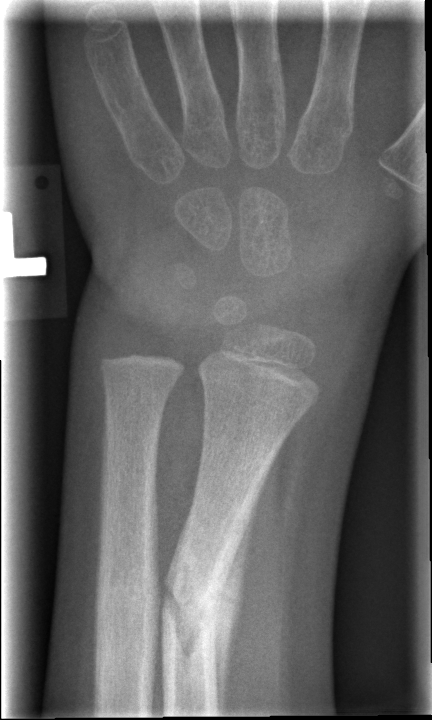
PA projection; Lt plain radiograph of the wrist; detector: Siemens
periosteal thickening = 1 @ [x1=209, y1=475, x2=268, y2=716]
bone fracture = 2 @ [x1=160, y1=546, x2=237, y2=644]; [x1=91, y1=563, x2=161, y2=629]